Lt plain radiograph of the wrist | lat view | male, 6.5 yo | imaged through cast

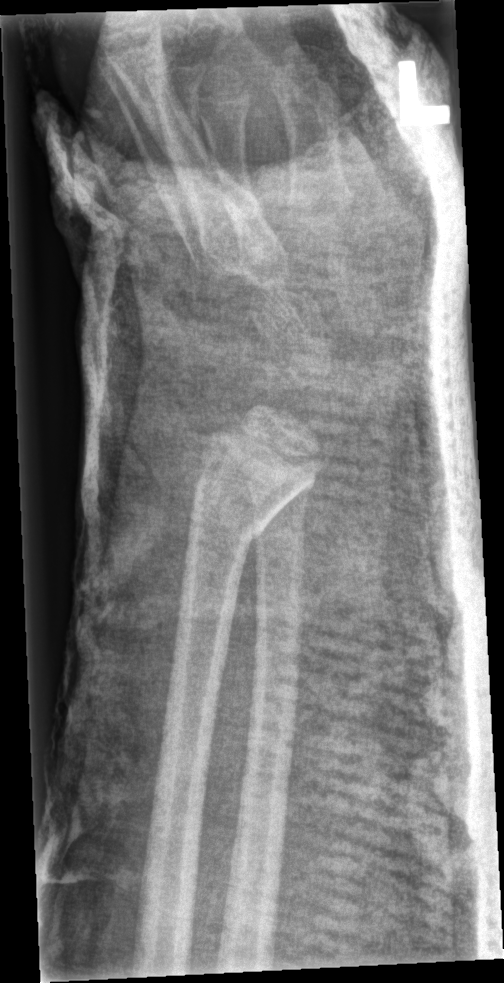
Findings: (boxes as x1,y1,x2,y2 (top-left / bottom-right, pixel units)) AO/OTA classification: 23r-M/3.1. One fracture at 184,467,271,548.